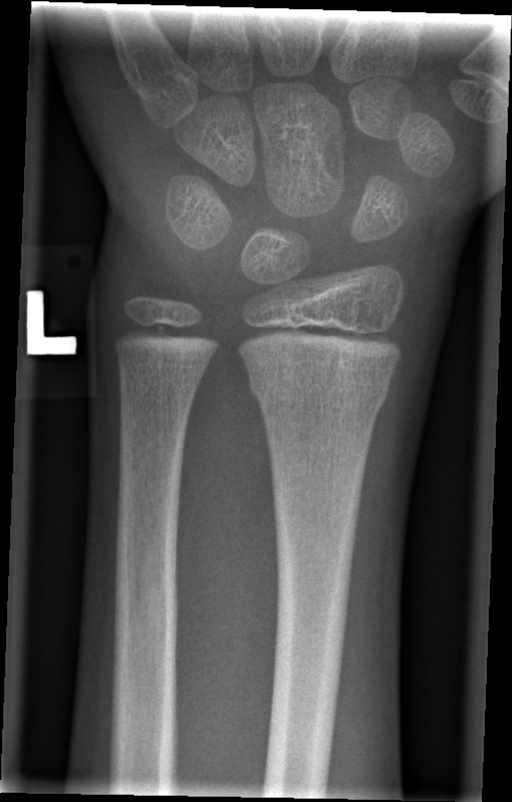

L wrist radiograph, PA, age 8.8 y, boy —
FINDINGS: (boxes as x1,y1,x2,y2 (top-left / bottom-right, pixel units)) AO code 23r-M/2.1. Fracture — 246 363 393 415.